Lt pediatric wrist radiograph · PA projection · presentation radiograph —
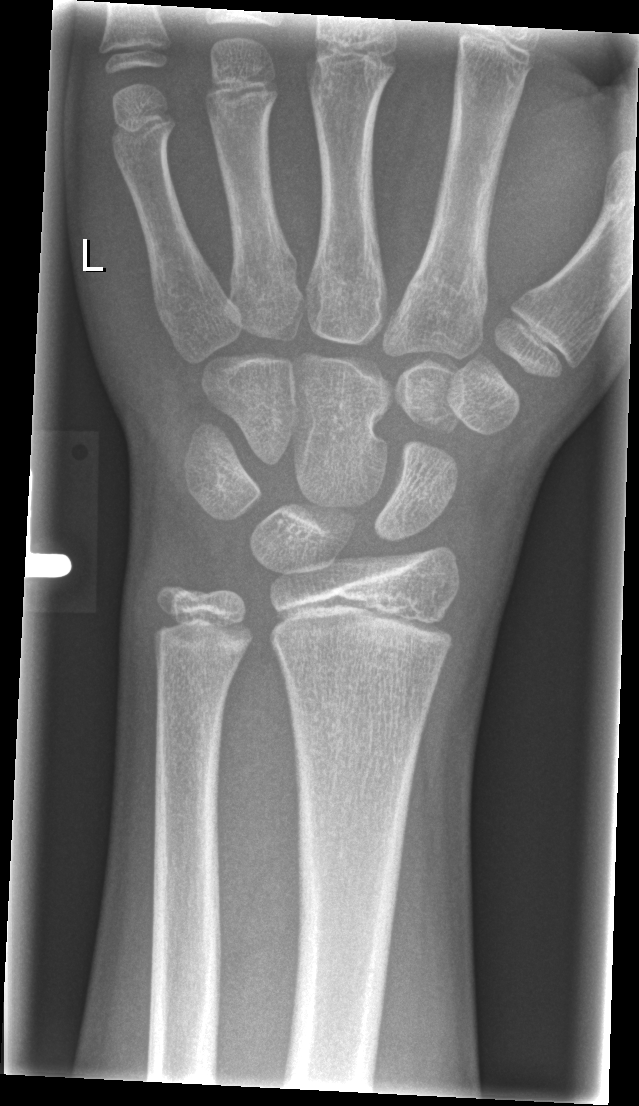 Findings: No Fx annotated.